Left pediatric wrist radiograph; lat view; age 8.1 y, boy; in cast; 79.6 mm image width.
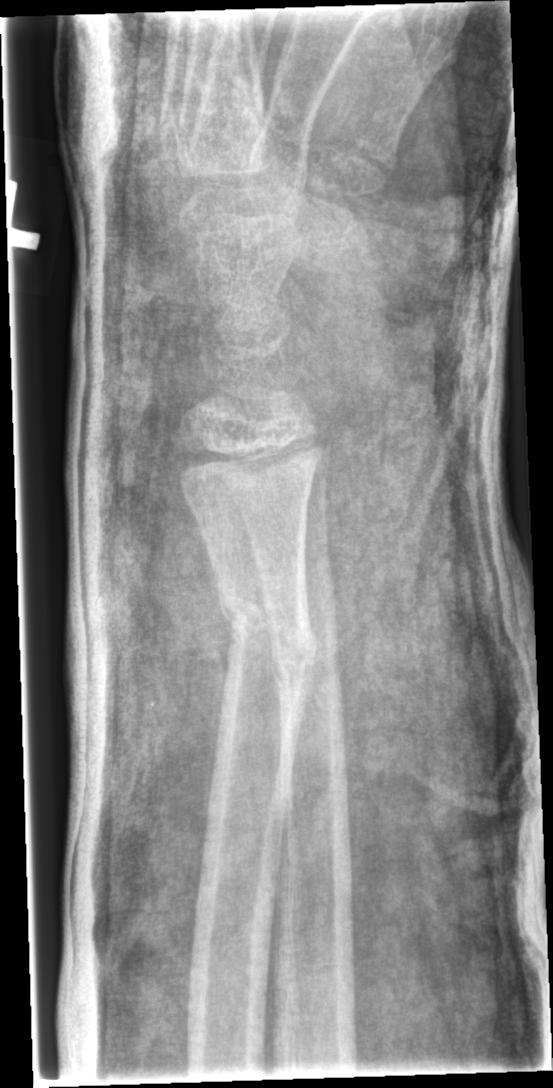 AO/OTA classification: 23r-M/3.1; 23u-M/2.1. Fx: (215, 587, 322, 683).